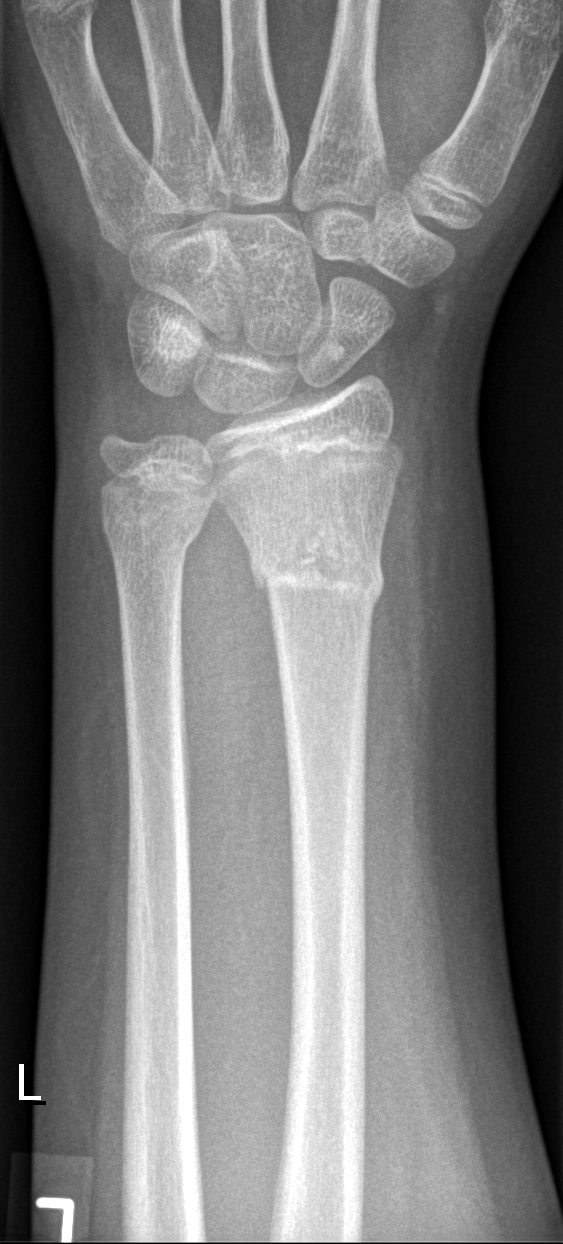
PA/AP | left wrist XR | acquired on Siemens | image size 563x1244 —
FINDINGS — (coordinates are [x1, y1, x2, y2] in image pixels) Fx identified at 241 505 386 611
  97 498 211 559.